Right wrist plain film, posteroanterior view, male, 8.3 yo:
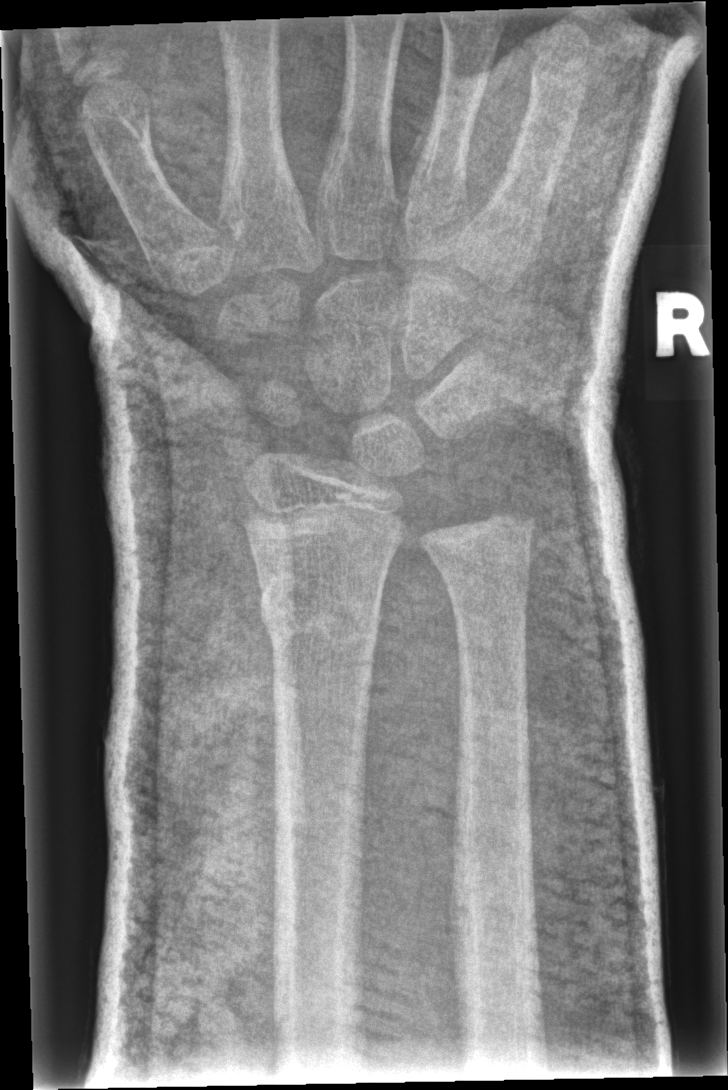

Fracture: [256, 569, 382, 659].